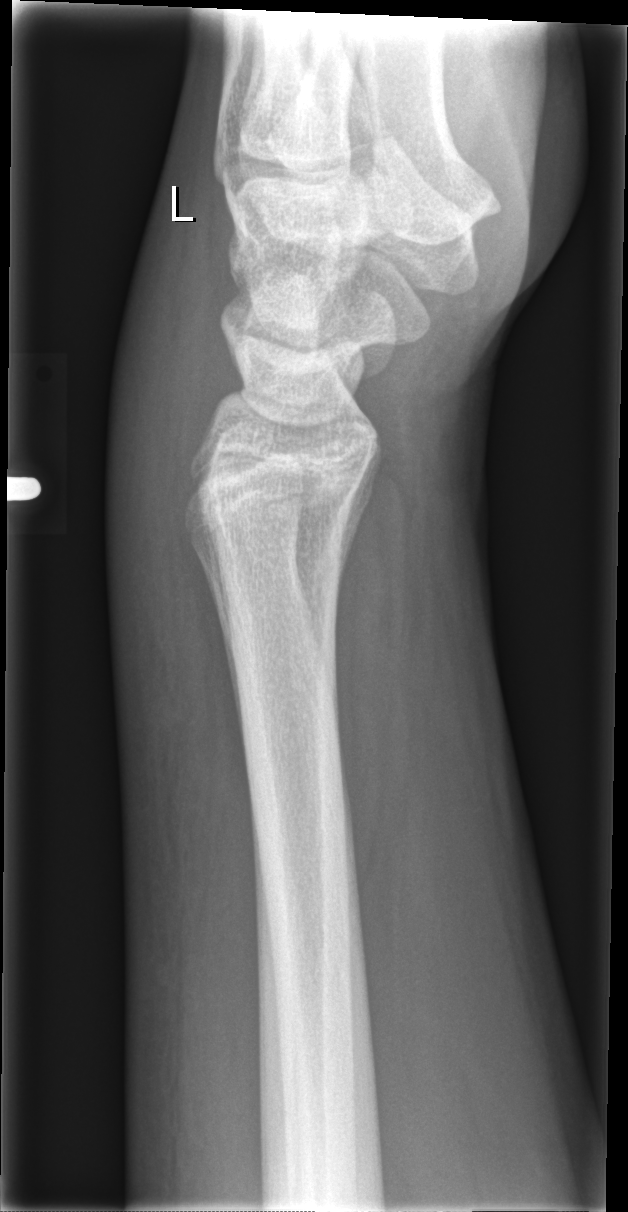

Left wrist radiograph · lateral · male, 15.9 yo · initial study · diagnosis uncertain —
One soft-tissue swelling at [x1=107, y1=212, x2=234, y2=910].
Fracture: none labeled.